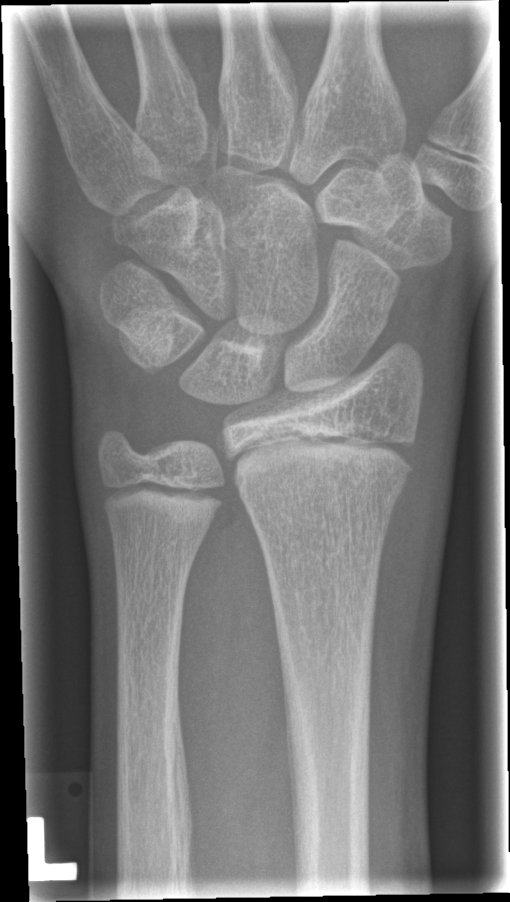
L wrist plain film · posteroanterior view · initial study · 510 by 902 pixels.
• Fracture: present but not clearly seen in this view.